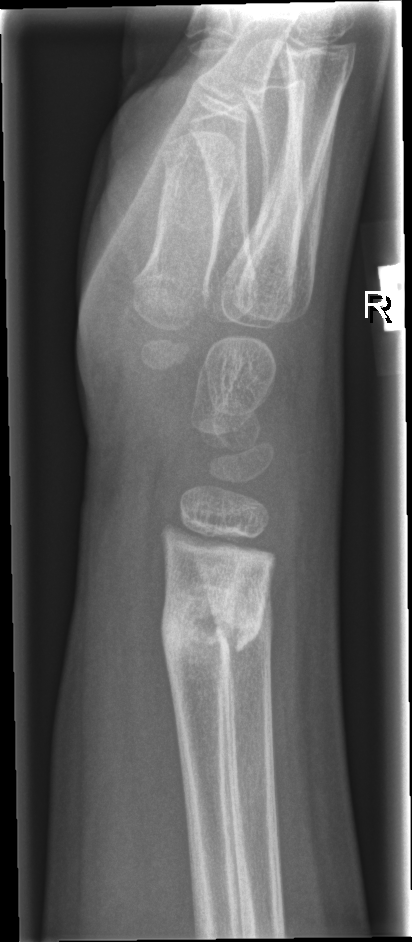 Right wrist X-ray | lat projection | 412 by 942 pixels
(pixel coordinates, top-left origin, xyxy)
Q: AO code?
A: Fracture classified AO/OTA 23-M/3.1
Q: Is there a fracture?
A: Bone fracture — [x1=156, y1=587, x2=265, y2=667]